AP projection · left pediatric wrist radiograph —

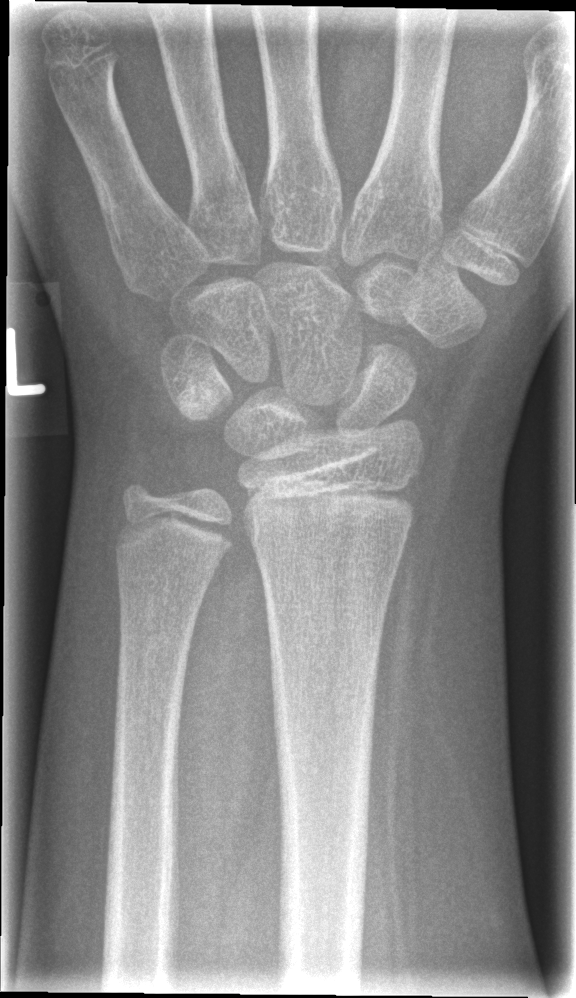

Bone fracture = none labeled